Lat, R plain radiograph of the wrist.

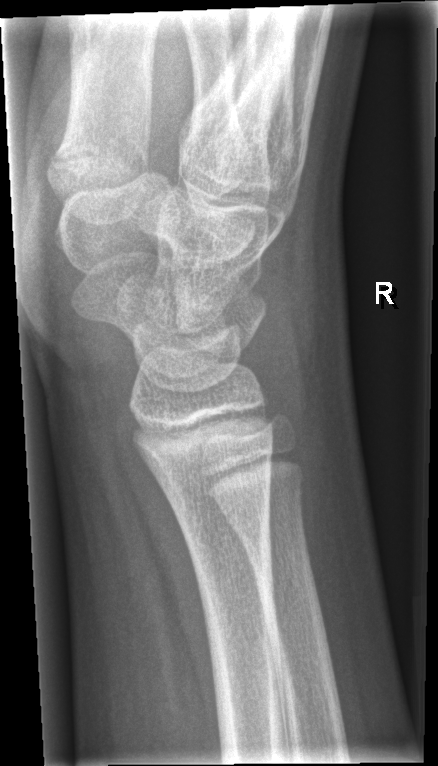 Fracture: none labeled.